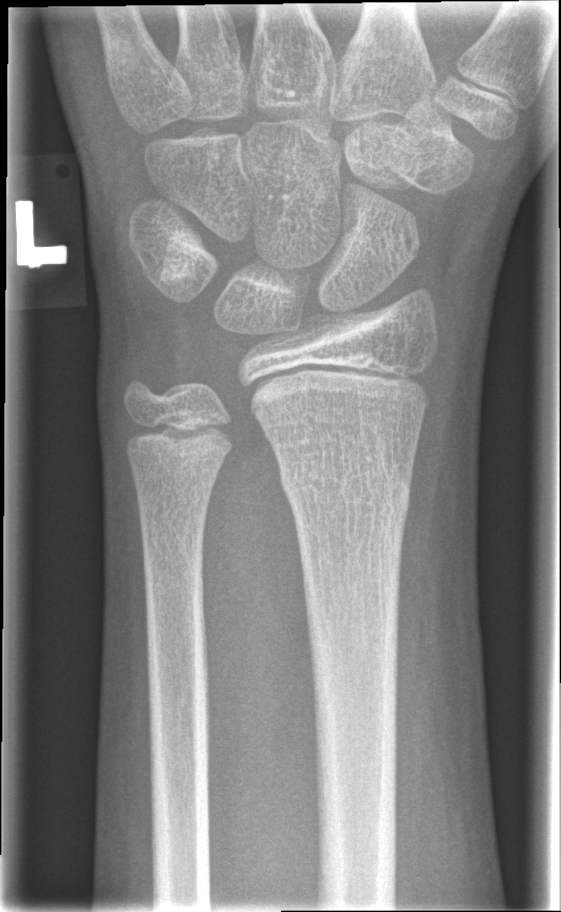
Frontal projection · left wrist radiograph · pediatric patient (boy, age 12.8)
FINDINGS — Bone fracture: [x1=276, y1=453, x2=416, y2=537].